Frontal · right wrist pediatric wrist radiograph · Siemens —
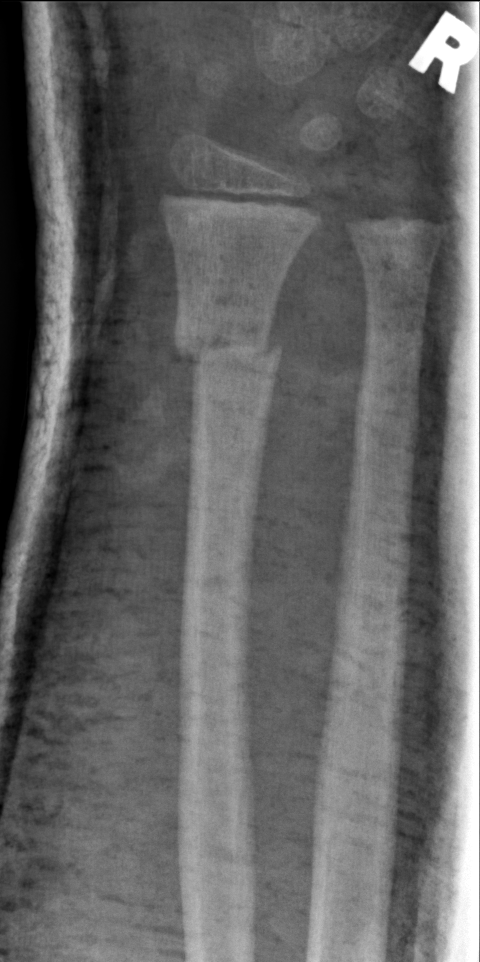
(boxes as x1,y1,x2,y2 (top-left / bottom-right, pixel units))
AO code = 23r-M/3.1
Bone fracture = (170, 313, 285, 375)